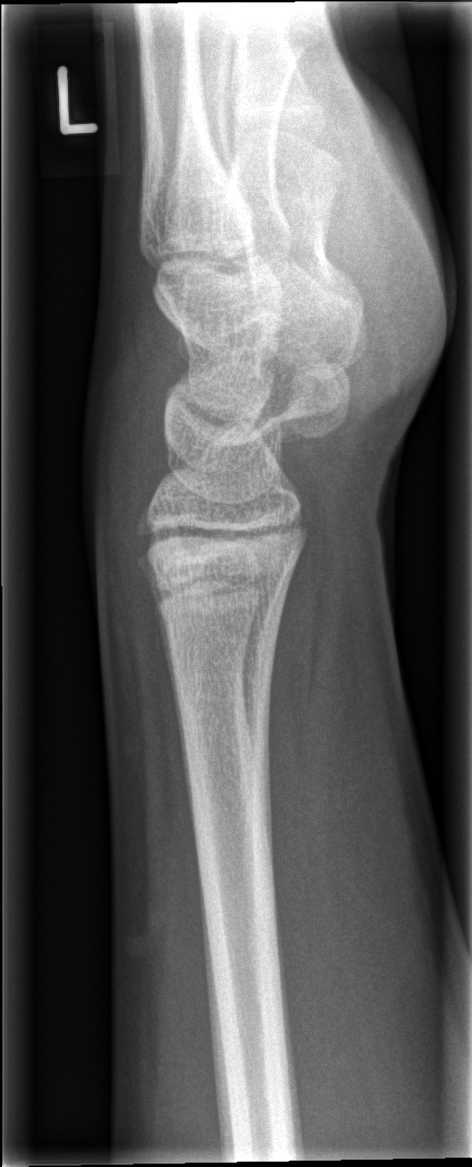

Lateral view · L wrist plain film
• One soft-tissue finding at (75, 331, 168, 566).
• No fracture bounding box.